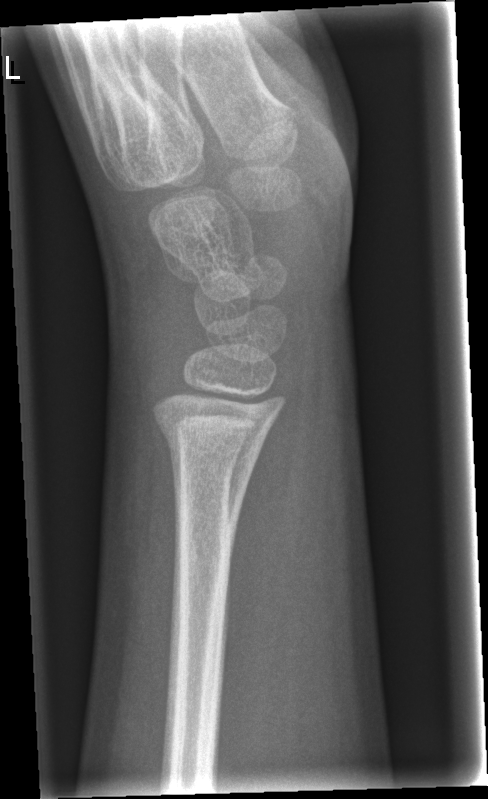
Left plain radiograph of the wrist, lat, 6-year-old male, 488 by 799 pixels.
Bounding boxes in image-pixel xyxy. Bone fracture: [x1=153, y1=405, x2=280, y2=470].